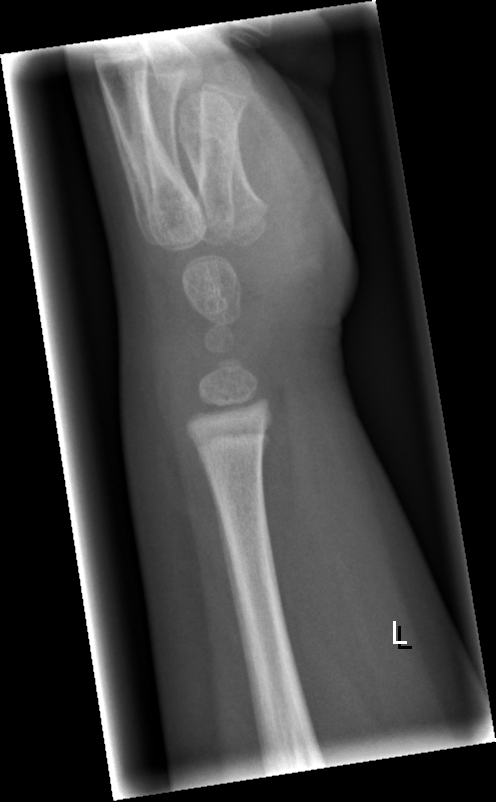

Lat projection; L plain radiograph of the wrist; pediatric patient (female, age 2.8)
FINDINGS: Fx: none.